Right pediatric wrist radiograph, posteroanterior projection, cast present, image size 533x1094.

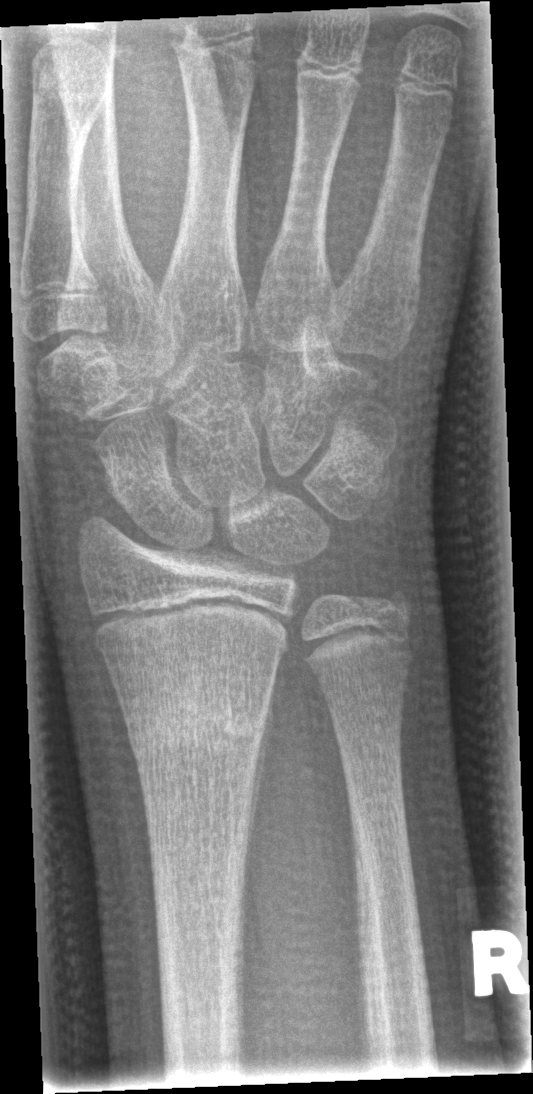 Findings: Fracture classified AO/OTA 23r-M/2.1; 23u-E/3. Fx: (119, 677, 273, 772); (339, 563, 422, 651). One periosteal reaction at (243, 667, 277, 890).